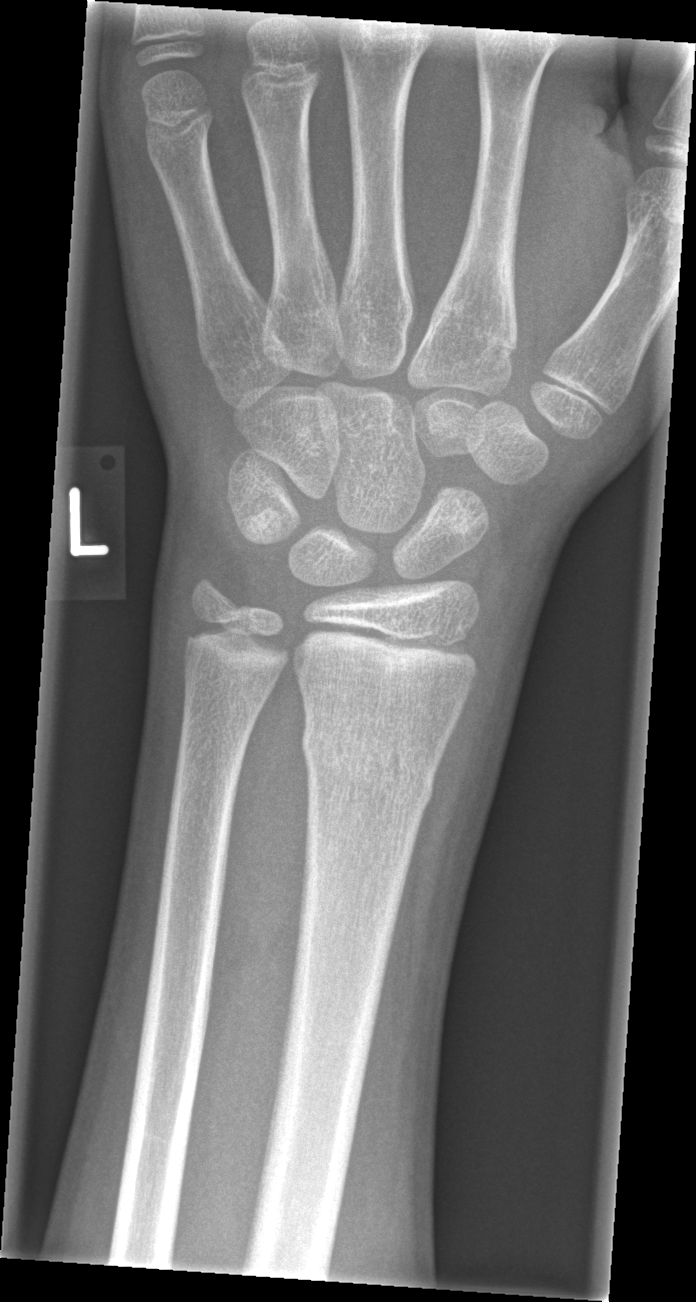
L plain radiograph of the wrist | frontal view | age 10.5 y, male | detector: Siemens | image width 100.2 mm
One Fx at (299, 715, 440, 821).